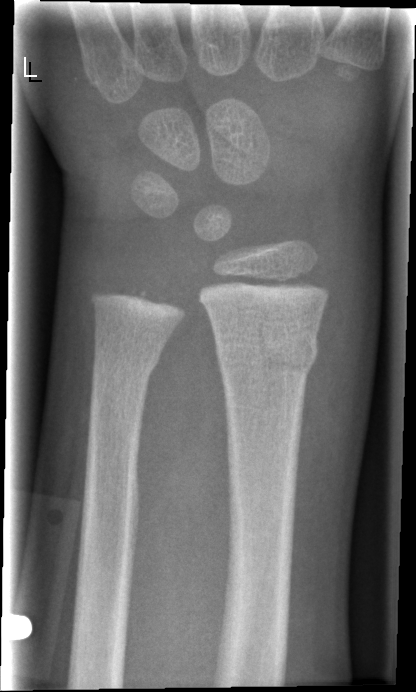

L wrist radiograph · posteroanterior projection.
* Fracture classified AO/OTA 23-M/2.1.
* Fracture: bbox(212, 320, 322, 384), bbox(90, 339, 169, 384).